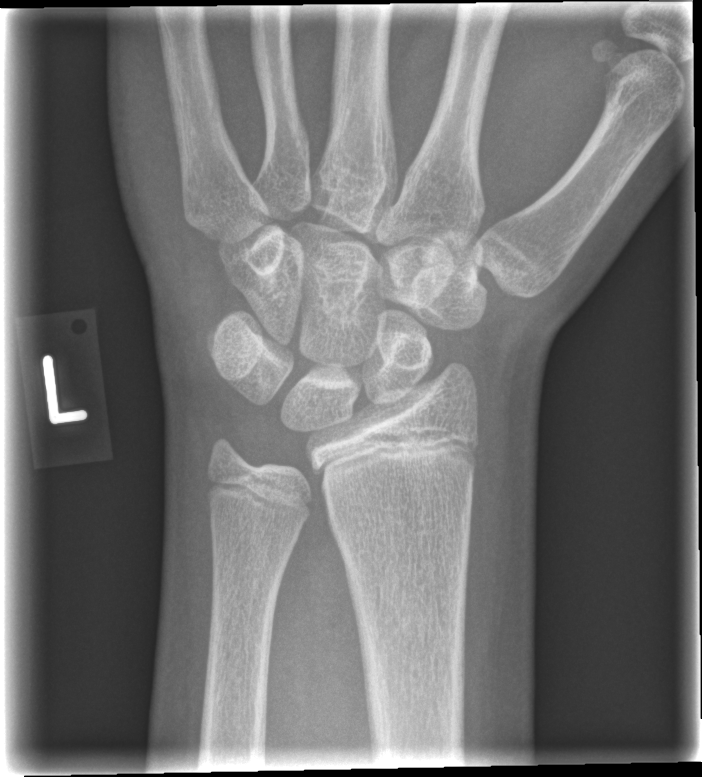

Lt plain radiograph of the wrist | PA projection | pediatric patient (girl, age 12.1):
Fx: none.